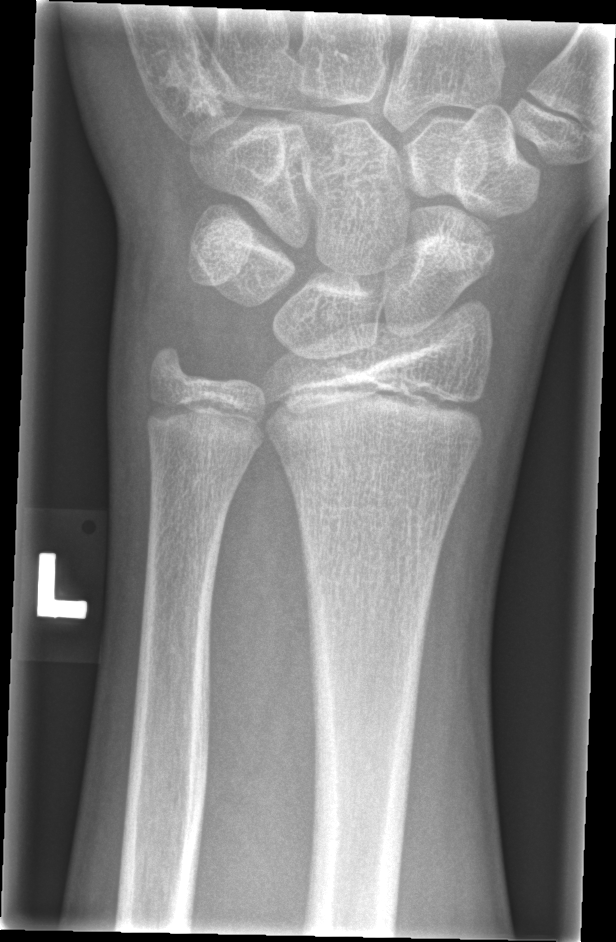

L pediatric wrist radiograph | PA view | initial study | Siemens | image size 616x942 —
(bounding boxes in image-pixel xyxy)
AO code: 72B(c)
fracture: (left=418, top=200, right=511, bottom=274)